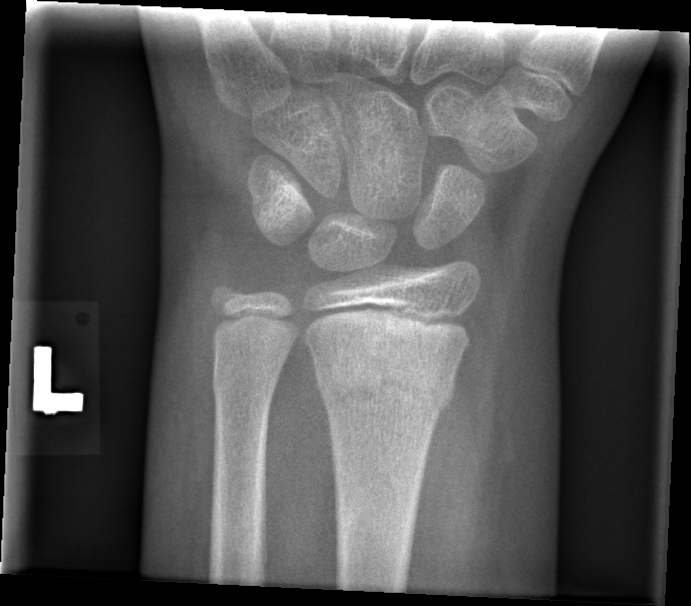 PA/AP | Lt wrist X-ray | presentation radiograph | Siemens —
(bounding boxes in image-pixel xyxy)
Fx = 2 @ bbox(310, 346, 458, 421) bbox(208, 355, 284, 412)
AO/OTA = 23r-M/3.1; 23u-M/2.1